Lt wrist XR · lateral · 12y M — 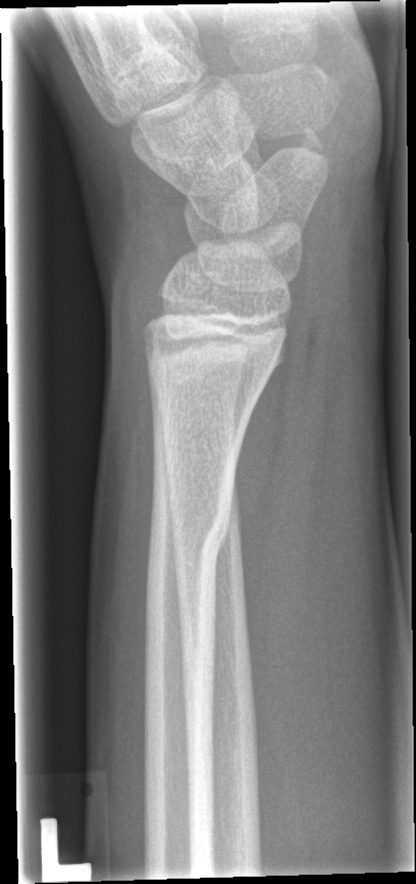
- Bounding boxes in image-pixel xyxy.
- Bone fracture: (left=142, top=484, right=233, bottom=581).